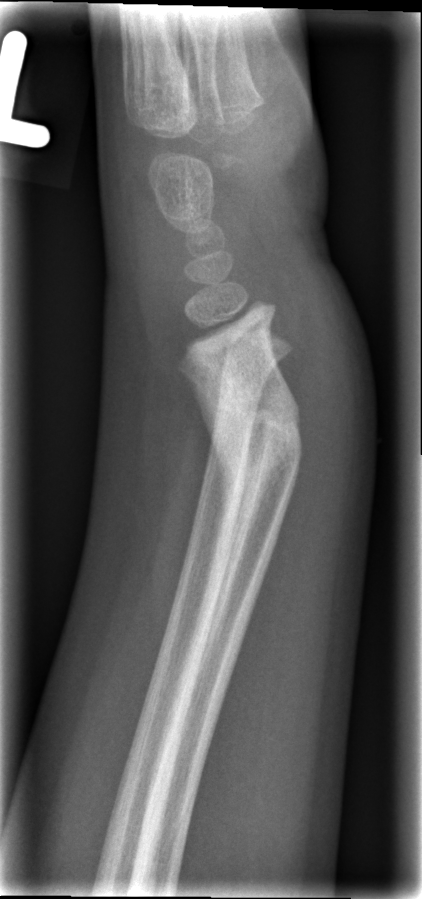 Lt plain radiograph of the wrist | lat —
(pixel coordinates, top-left origin, xyxy)
fracture = (205, 386, 303, 488)